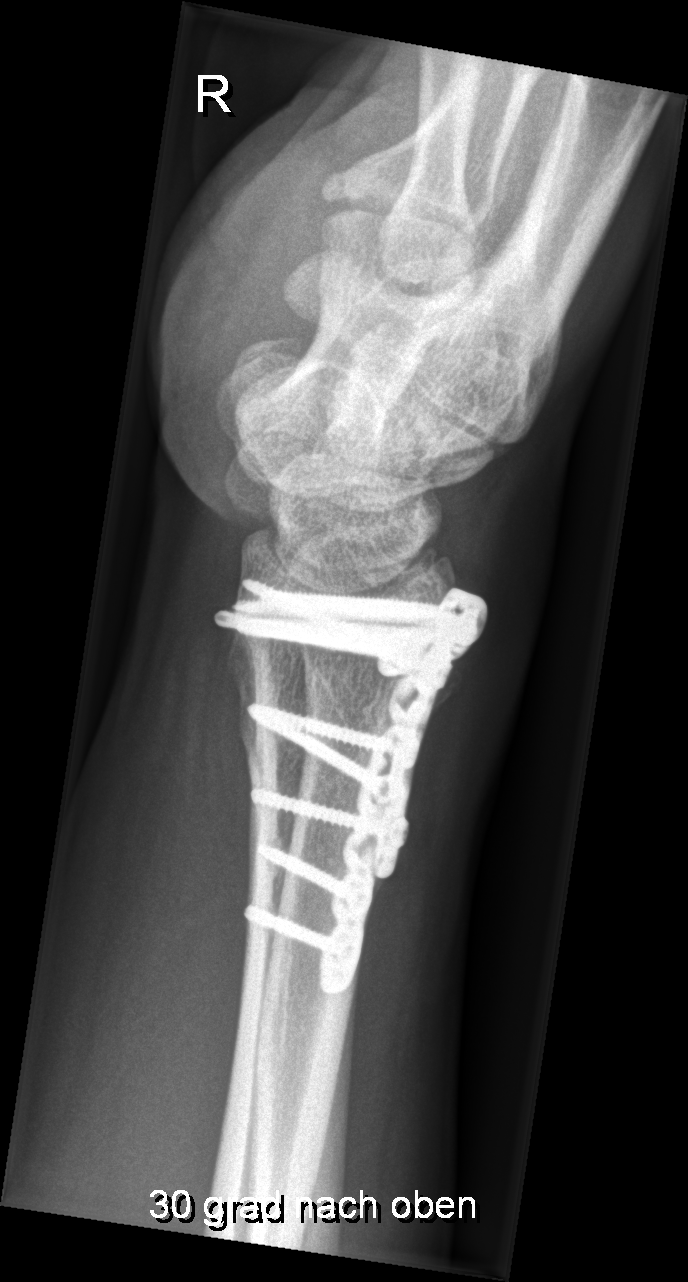
Right wrist plain film · lateral projection · image 99.1 mm wide · 688 x 1282 px
Coordinates are [x1, y1, x2, y2] in image pixels.
AO code 23r-M/3.1; 23u-E/7.
Hardware: (211, 575, 491, 997).
One Fx at (228, 640, 402, 734).